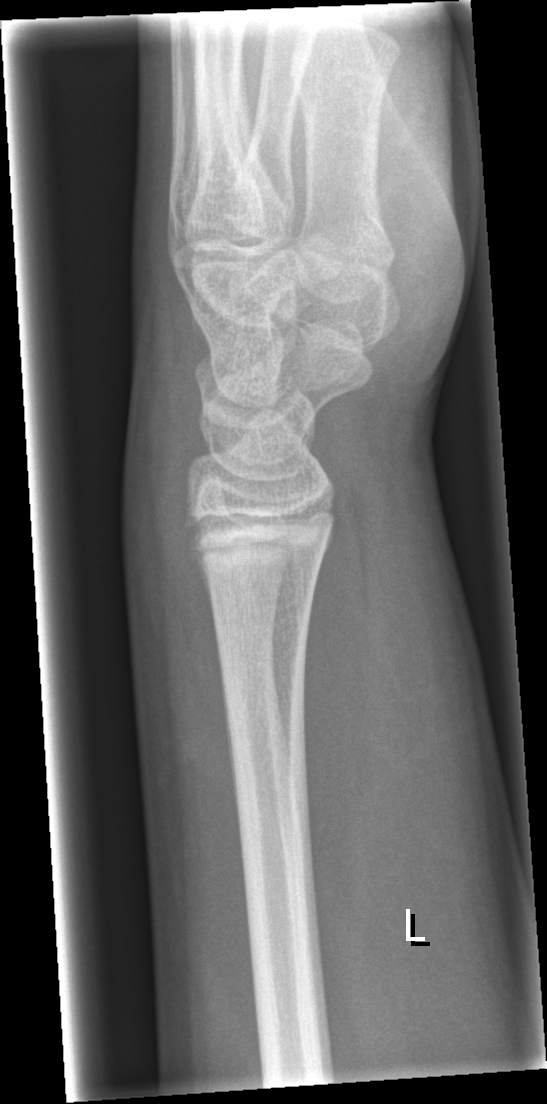

Left wrist X-ray | lat projection
  fracture: none labeled